Lt pediatric wrist radiograph | PA/AP projection | girl, 11.2 yo | acquired on Siemens — 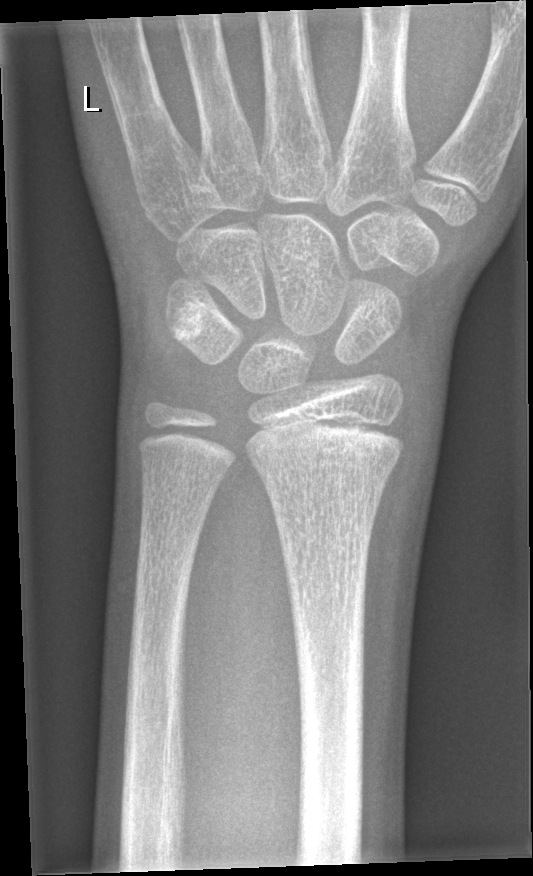

* Fx present but not clearly seen in this view.